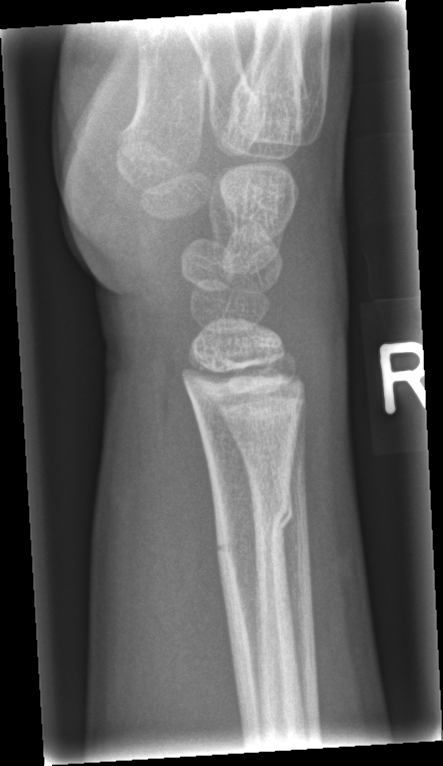 Right wrist plain film; lat projection; male, 9.4 yo; Siemens; image size 443x766
Pixel coordinates, top-left origin, xyxy.
AO/OTA classification: 23r-M/3.1.
Bone fracture identified at (210, 485, 296, 562).